Right wrist plain film | lateral | 9.6y F | initial study:

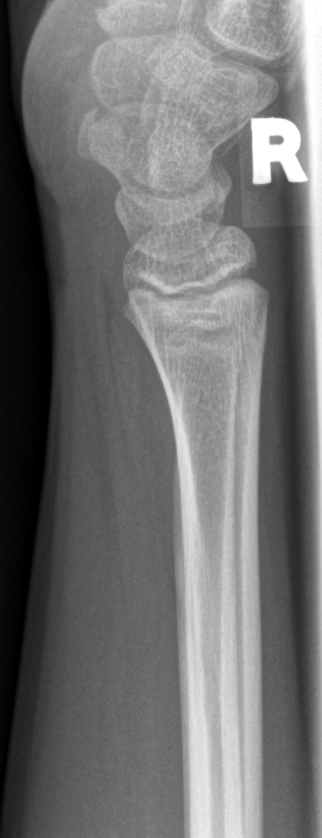

Fracture = none labeled